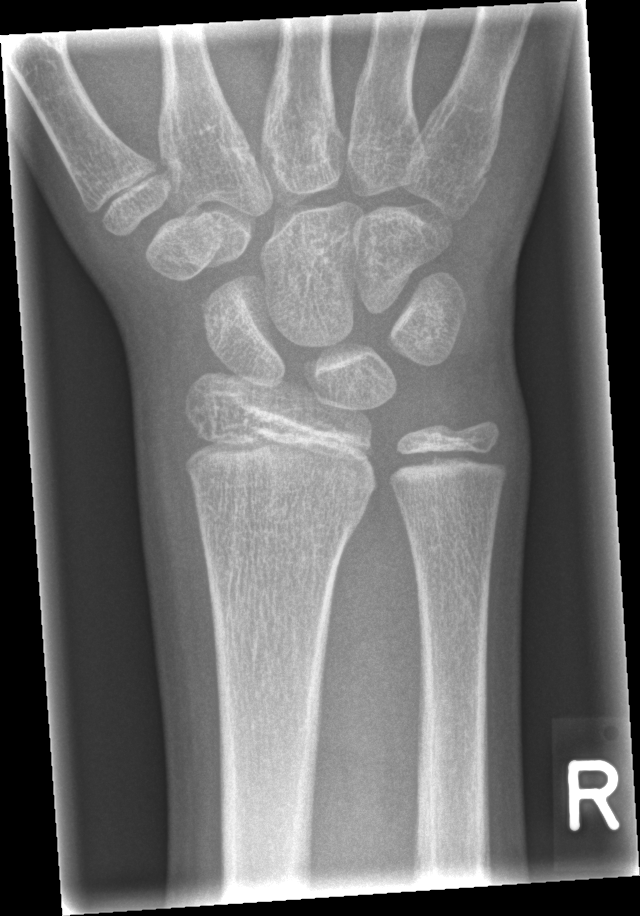 Frontal; right plain radiograph of the wrist; findings marked uncertain by the reading radiologist; detector: Siemens
Fx: none.